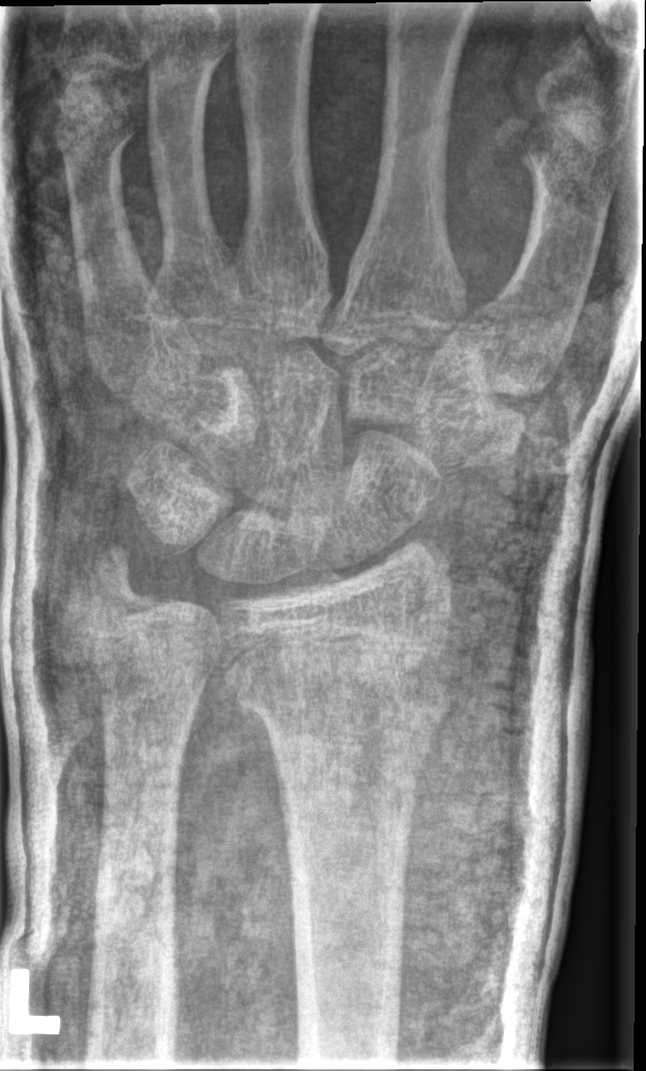
Left wrist X-ray, PA, subsequent exam:
Findings: (bounding boxes in image-pixel xyxy) Bone fracture: (222, 628, 465, 733); (77, 539, 170, 624). Fracture classified AO/OTA 23r-M/3.1; 23u-E/7.